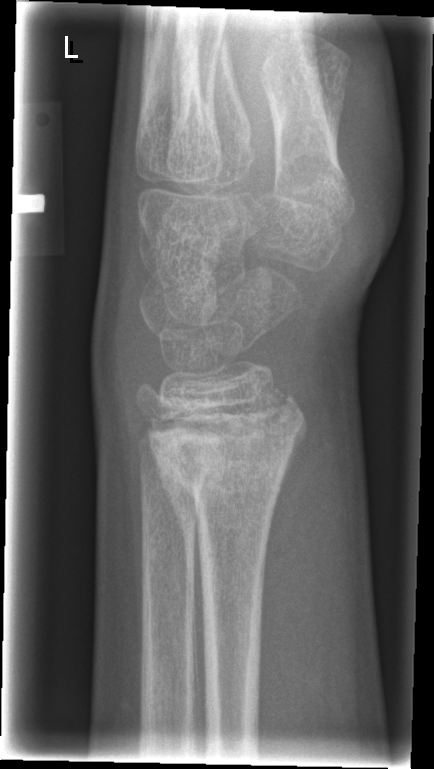 Left wrist plain film, lat projection —
Fracture — <145,399>-<315,511>. Periosteal new bone identified at <152,441>-<203,607>.